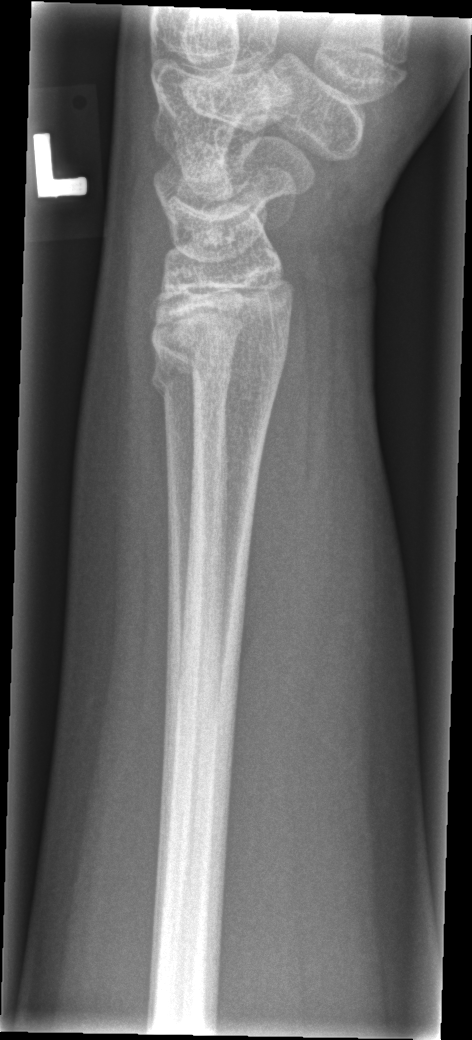 Lat, left plain radiograph of the wrist, age 11.2 y, female, presentation radiograph
Pixel coordinates, top-left origin, xyxy.
Two bone fractures at <148,321>-<294,390>, <145,352>-<235,409>.
Pronator sign identified at <243,296>-<316,644>.
Fracture classified AO/OTA 23-M/2.1.